Lateral projection; L wrist X-ray; 12.8y F. 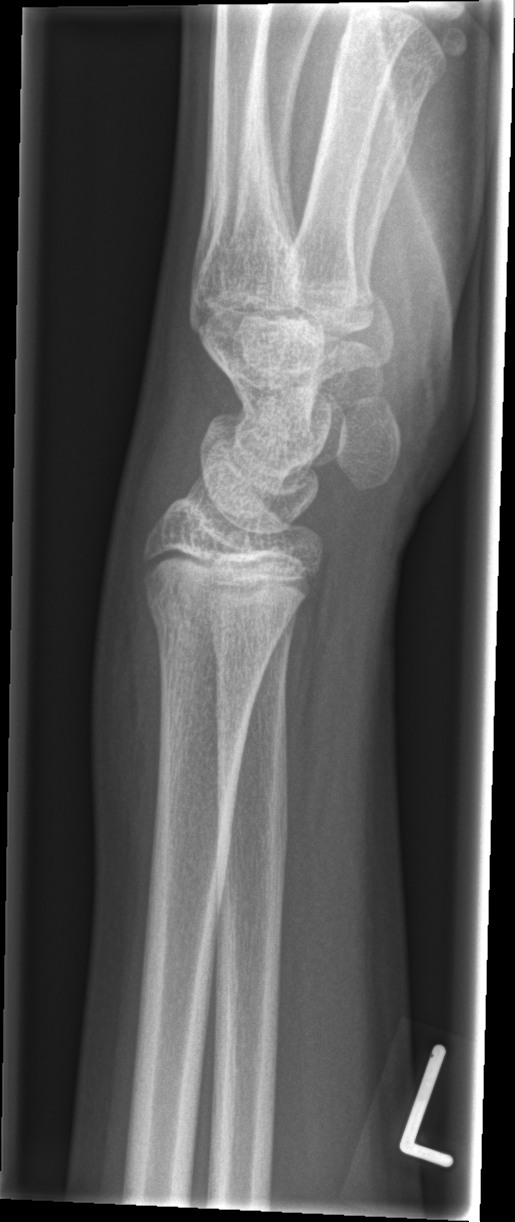 FINDINGS: Bone fracture: 136,568,288,652. Fracture classified AO/OTA 23r-M/2.1.